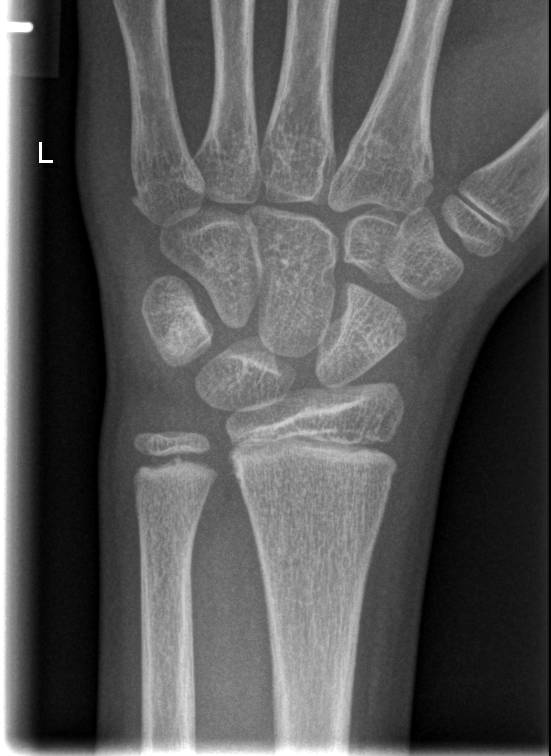
L wrist X-ray | frontal | index exam
Findings: No fracture bounding box.